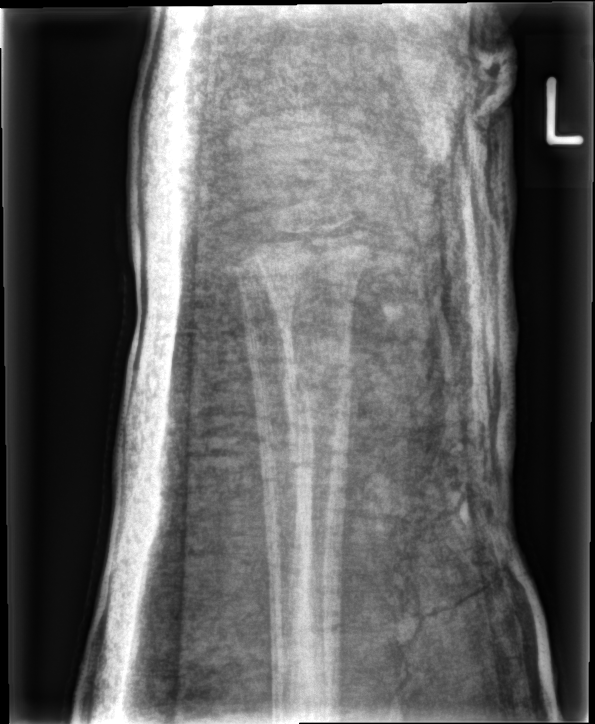

Lt wrist XR; lat projection; 5.6-year-old boy; follow-up; in cast.
AO code: 23r-M/3.1
Fx: 1 @ 276 347 358 426